Right wrist XR; lat view; pediatric patient (girl, age 10.5).

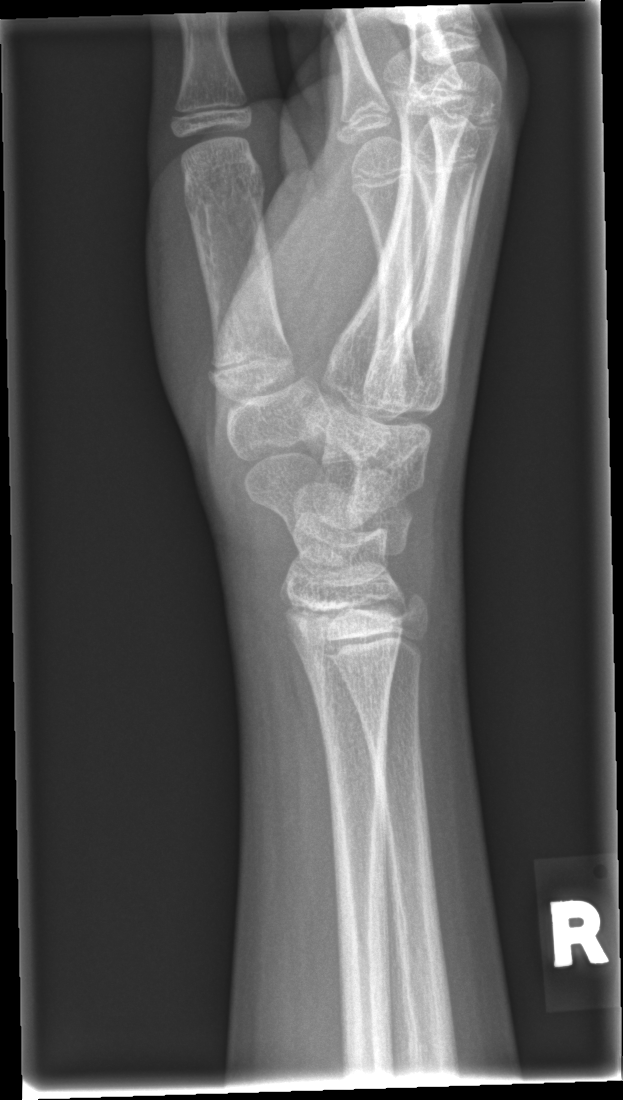
Bone fracture = none labeled